Frontal view | Lt plain radiograph of the wrist | 495 x 834 px — 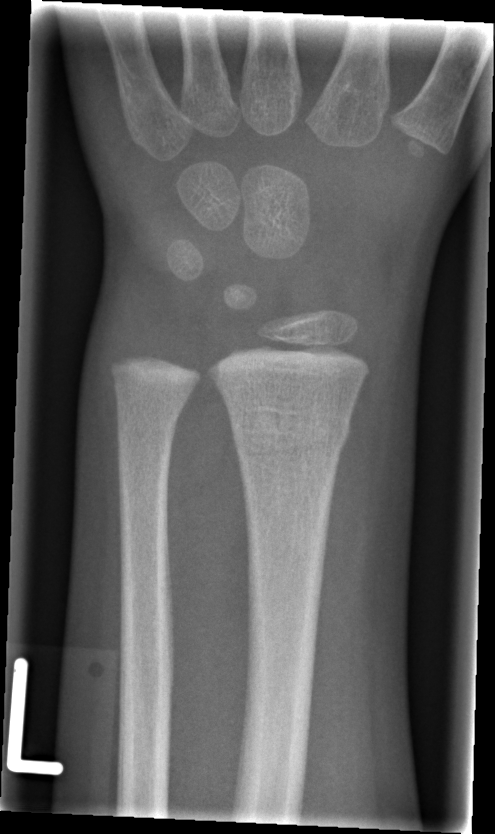
- Pixel coordinates, top-left origin, xyxy.
- Fx — <225,403>-<355,463>, <112,407>-<182,447>.